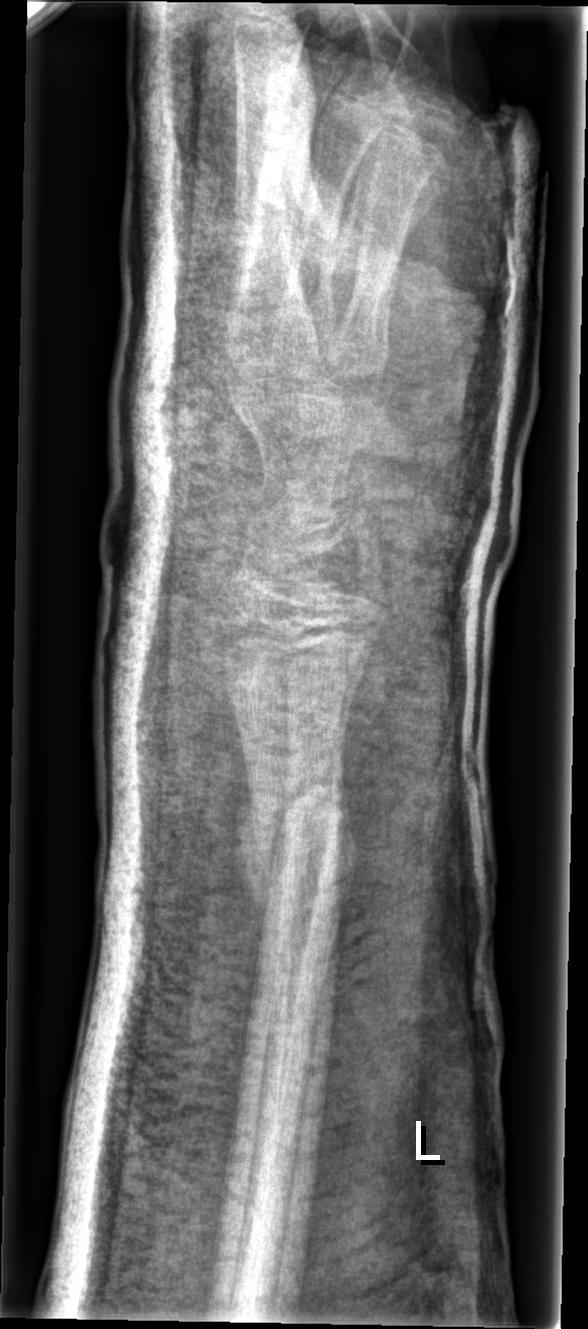
Lt wrist plain film; lateral view; pediatric patient (male, age 12.5); subsequent exam; cast present
{
  "fracture": "(left=232, top=742, right=358, bottom=915)"
}